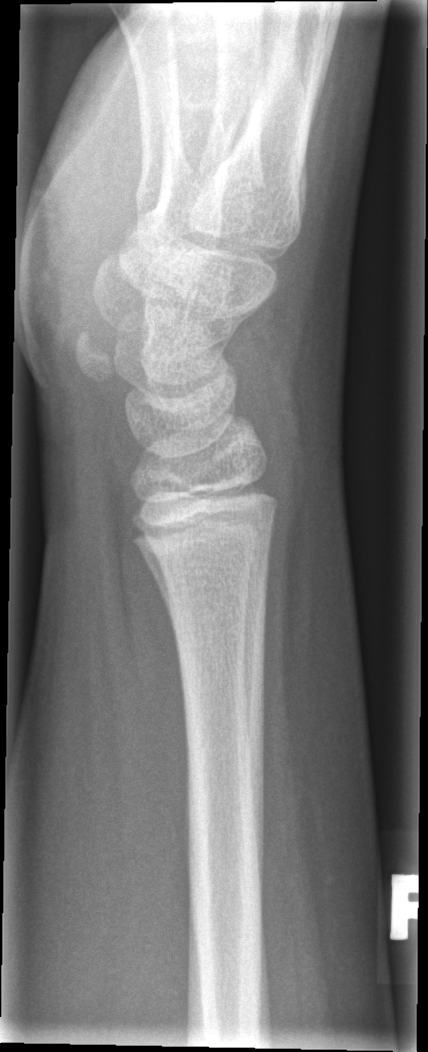

R wrist radiograph, lat projection, 12.4-year-old boy, presentation radiograph, 428x1052:
No fracture annotation.